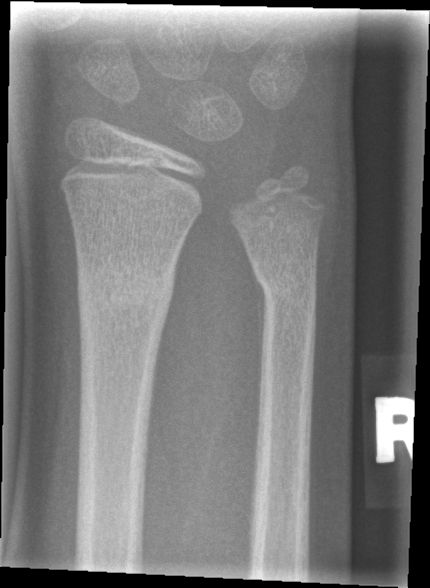

Right pediatric wrist radiograph; posteroanterior view; 9.4y M; 430x588:
FINDINGS: (bounding boxes in image-pixel xyxy) Periosteal reaction: bbox(257, 280, 266, 448). Two bone fractures at bbox(74, 266, 175, 316); bbox(254, 264, 318, 311). Fracture classified AO/OTA 23r-M/2.1.